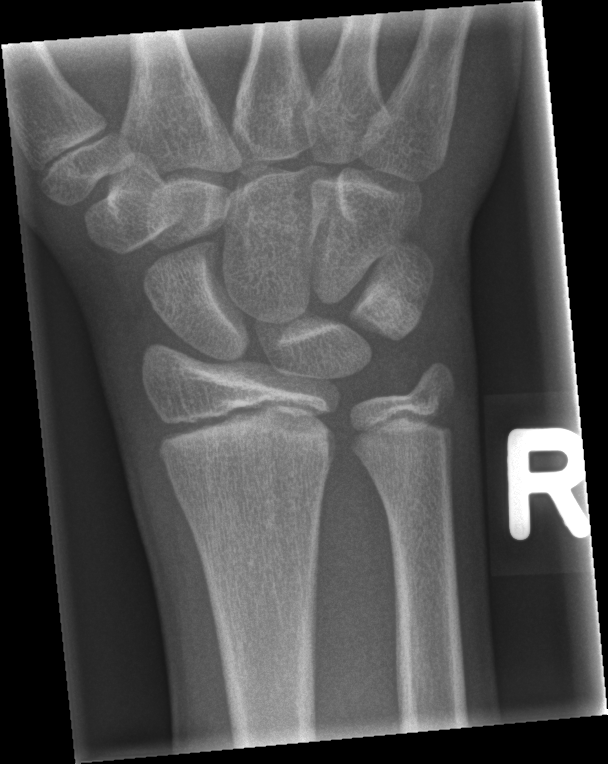 Right wrist X-ray · PA · presentation radiograph.
{"fracture": "present but not clearly seen in this view", "ao": "23r-E/1"}